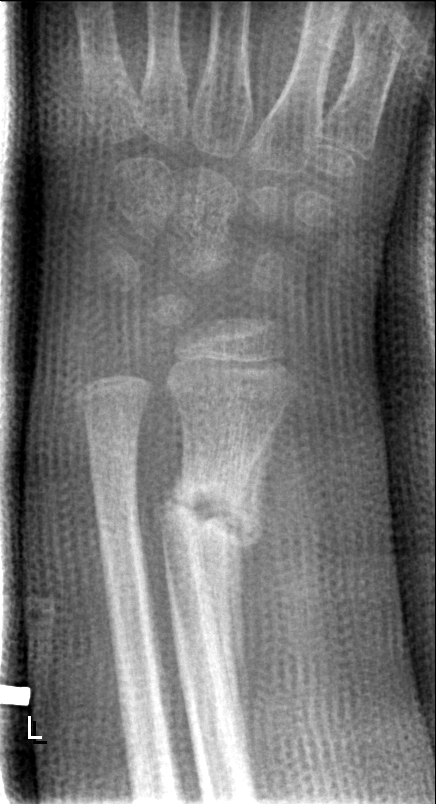
PA/AP view, Lt wrist plain film, in cast:
FINDINGS — Fracture: [x1=158, y1=457, x2=264, y2=565]. One periosteal reaction at [x1=221, y1=416, x2=280, y2=749].